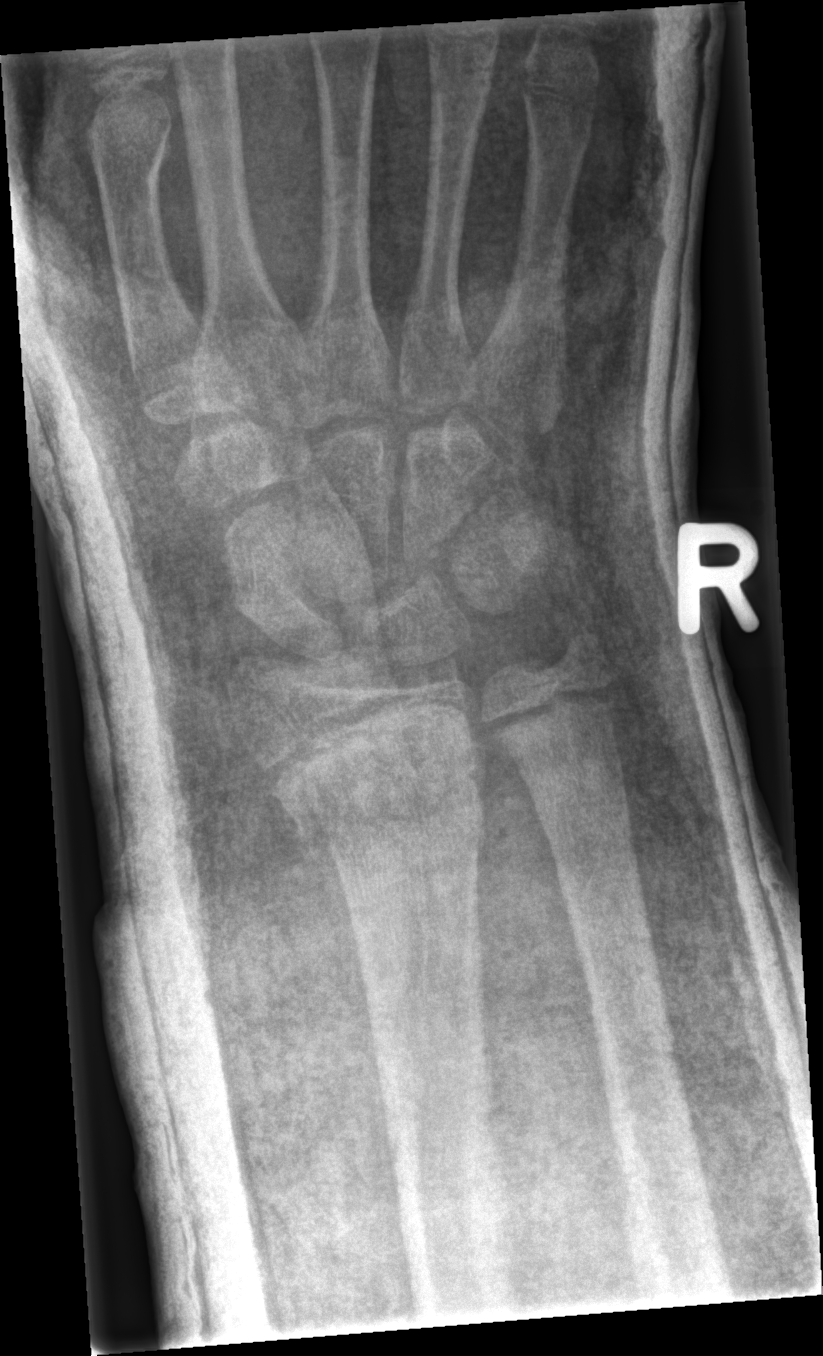

PA/AP, right wrist X-ray, 15.5y M, cast in situ.
FINDINGS — AO code 23r-E/2.1. Fx — [269, 710, 495, 880].